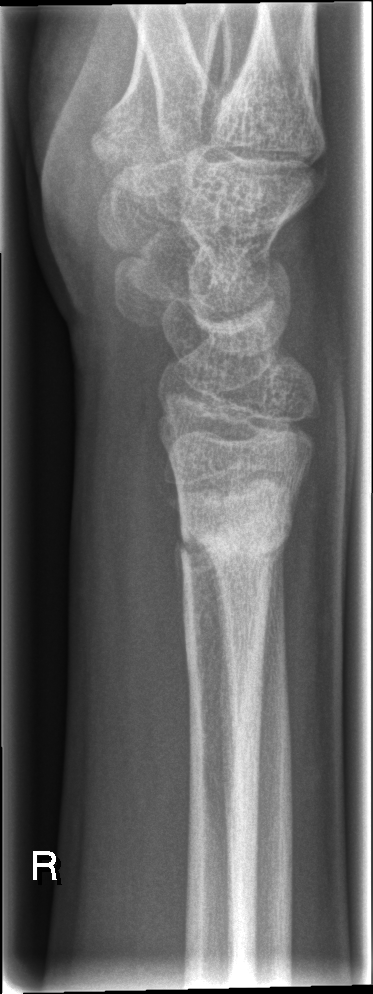
Right wrist pediatric wrist radiograph · lateral · 12.7-year-old boy.
(coordinates are [x1, y1, x2, y2] in image pixels)
AO code = 23-M/3.1
Fx = (left=171, top=489, right=299, bottom=576)